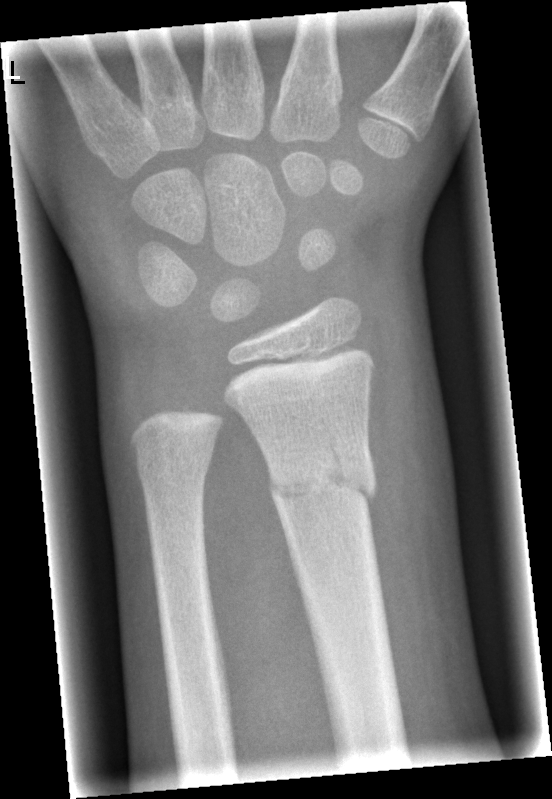

L wrist X-ray, posteroanterior view
- Fracture classified AO/OTA 23r-M/3.1; 23u-M/2.1.
- Soft-tissue finding identified at (left=364, top=274, right=462, bottom=664).
- Fx identified at (left=267, top=438, right=377, bottom=519), (left=134, top=440, right=216, bottom=491).